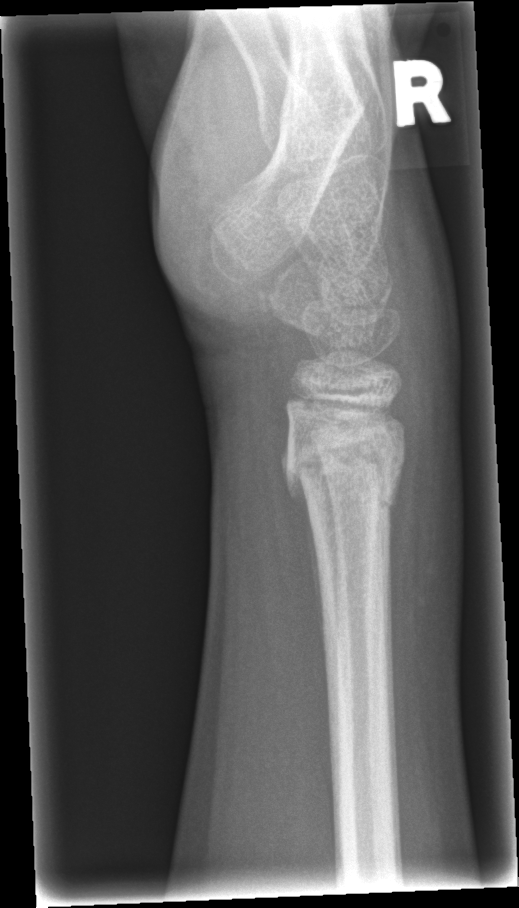

Lat view; right wrist plain film; follow-up —
* Bounding boxes in image-pixel xyxy.
* Bone fracture: bbox(276, 423, 409, 515).
* Osteopenic.
* Periosteal thickening: bbox(280, 434, 323, 644).